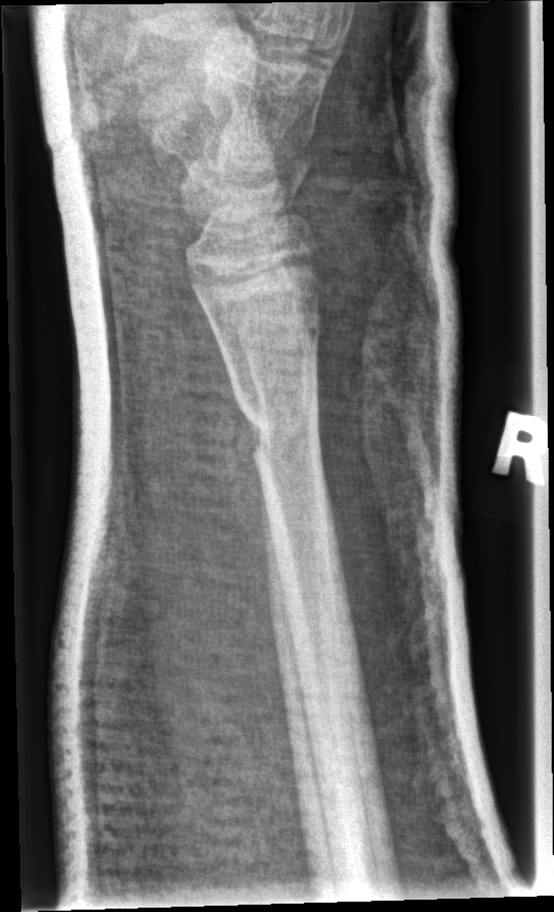

Right wrist pediatric wrist radiograph | lateral view | pediatric patient (girl, age 12) | in cast | acquired on Siemens | 554 x 912 px
(boxes as x1,y1,x2,y2 (top-left / bottom-right, pixel units))
AO classification: 23r-M/3.1; 23u-E/7
Fx: 1 @ 228 380 329 472